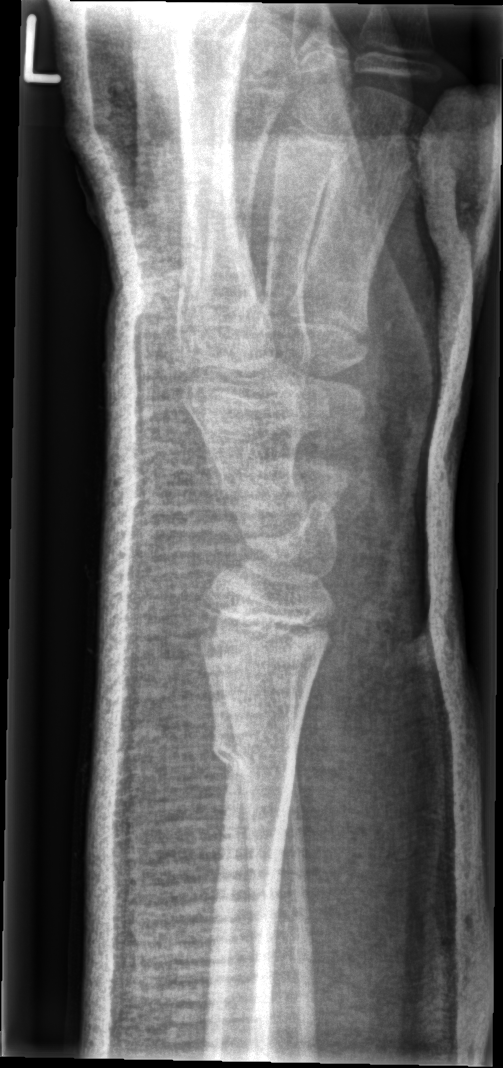
Left wrist plain film, lat view, cast in situ:
  ao: 23r-M/2.1
  fracture: (208, 717, 300, 801)